Frontal, Rt pediatric wrist radiograph, 7.6y M, subsequent exam —

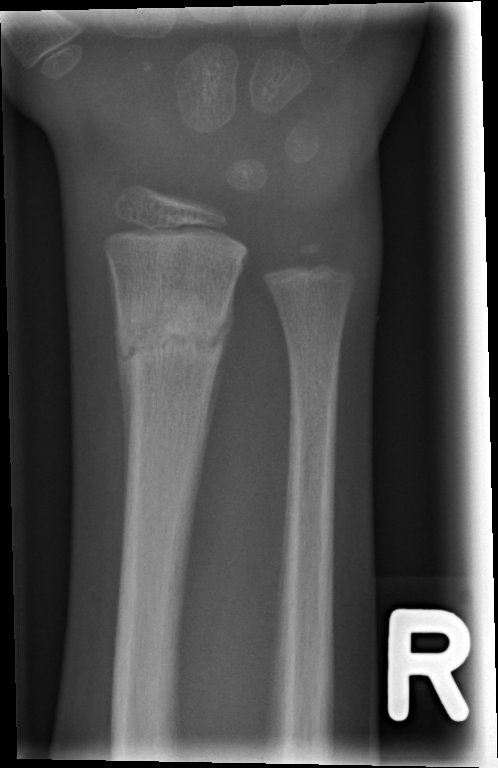
Q: Fracture present?
A: Fracture — (111, 286, 238, 384)
Q: Locate any periosteal reaction.
A: Two periosteal thickening at (202, 282, 235, 460) (117, 305, 133, 508)
Q: Is there osteopenia?
A: Decreased bone density (osteopenia)